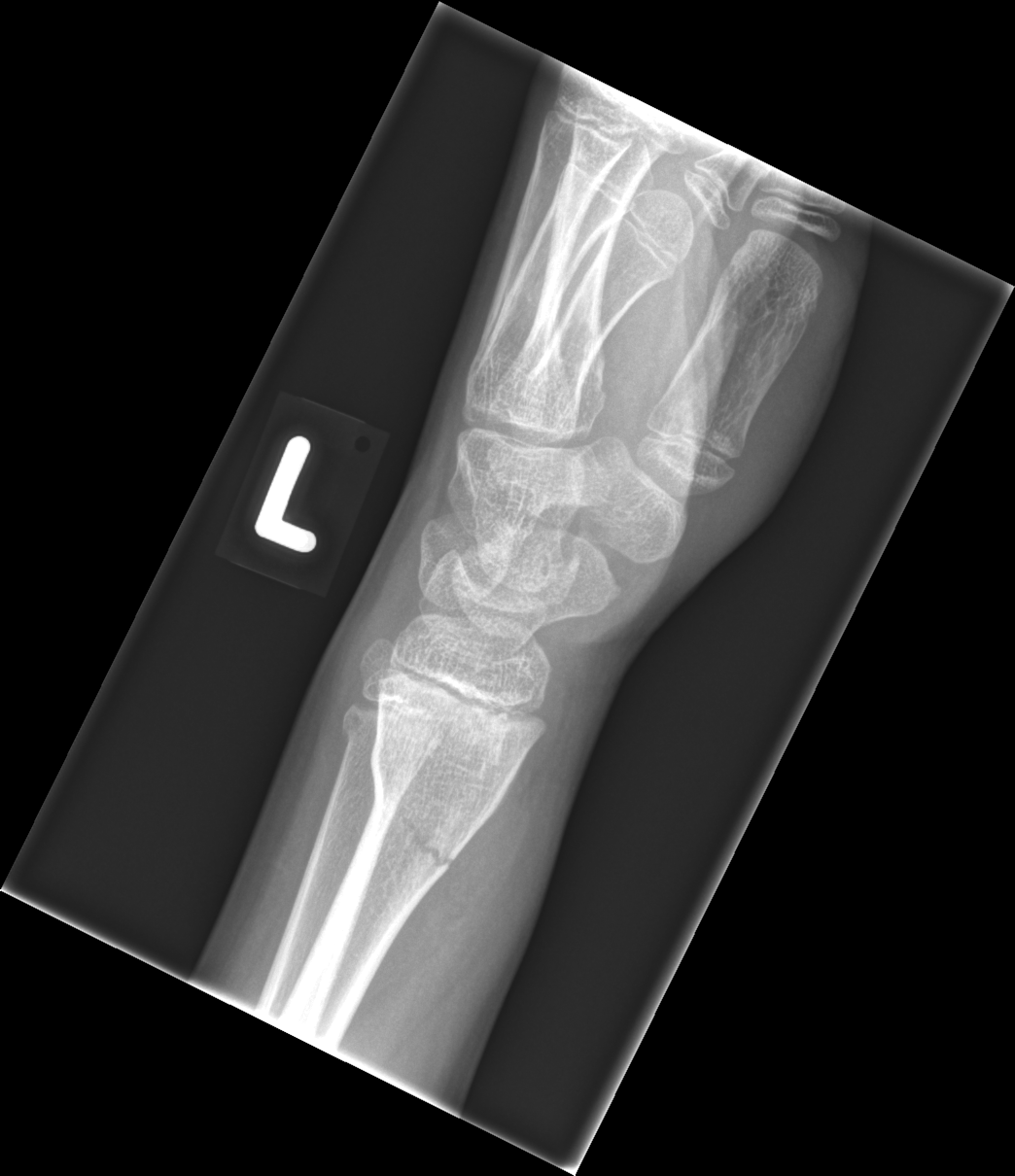
Lat | left wrist X-ray | image width 150.3 mm
Fracture classified AO/OTA 23-M/3.1. Fracture: <369,740>-<465,875>, <338,709>-<437,773>.